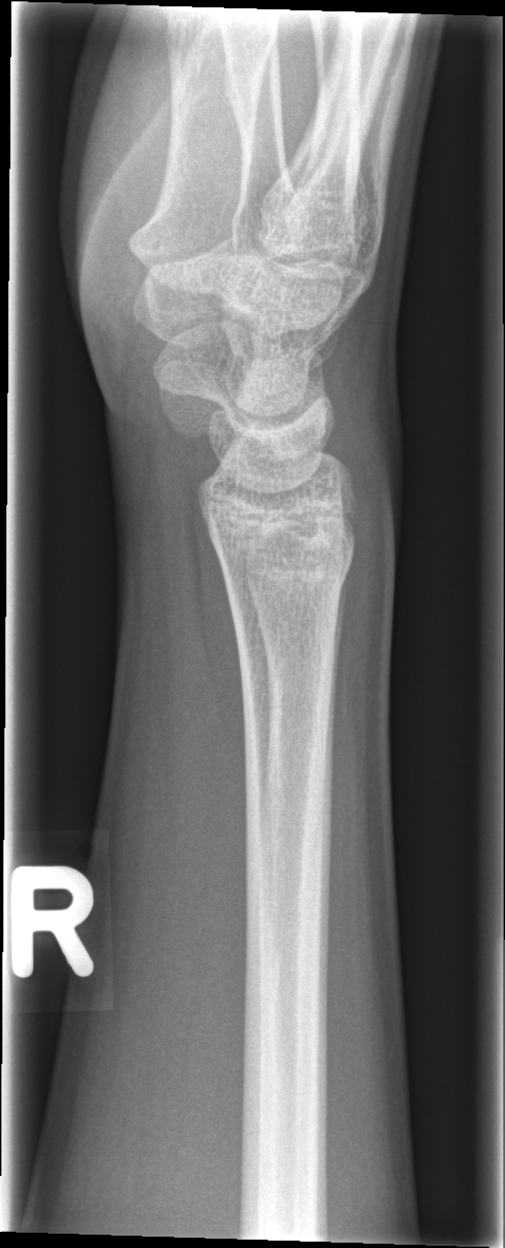

Lateral view, Rt pediatric wrist radiograph, age 14 y, female, initial study, 505 x 1248 px.
One bone fracture at [218, 537, 358, 613].